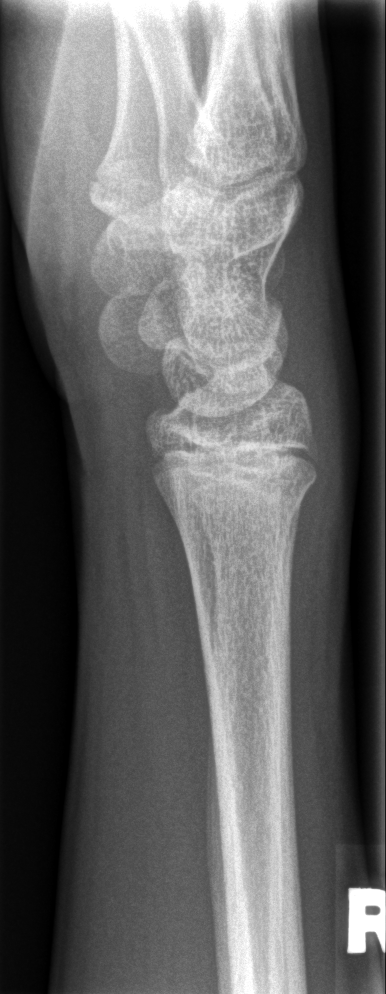 Rt pediatric wrist radiograph · lat projection · male, 14.9 yo · Siemens
Fracture: (157, 462, 320, 527).